Lat, right wrist X-ray, age 10 y, female, follow-up study, cast in situ, detector: Siemens, image size 486x938.
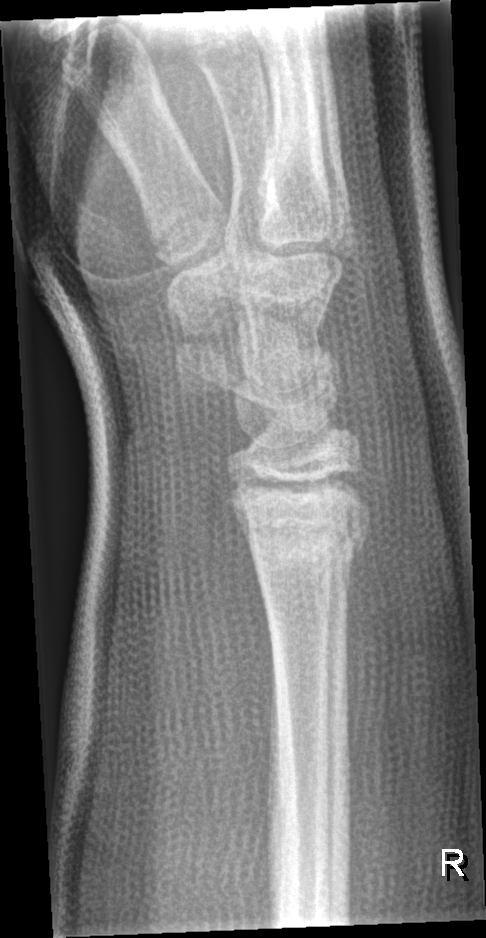

Boxes as x1,y1,x2,y2 (top-left / bottom-right, pixel units).
AO code 23r-M/2.1.
Fracture identified at (233, 471, 374, 578).